Frontal projection | left wrist radiograph | 6.7-year-old girl | Siemens | 73.3 mm image width 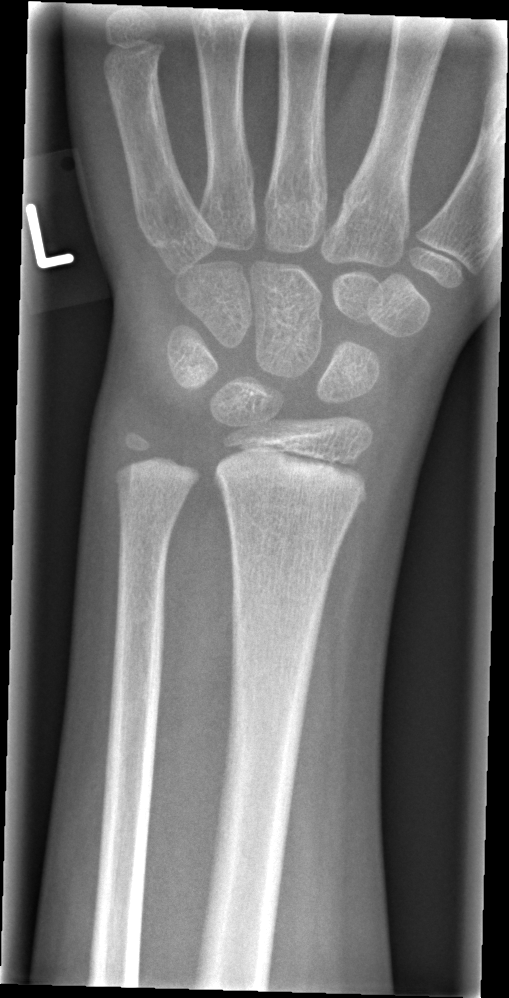

{
  "fracture": "none labeled"
}